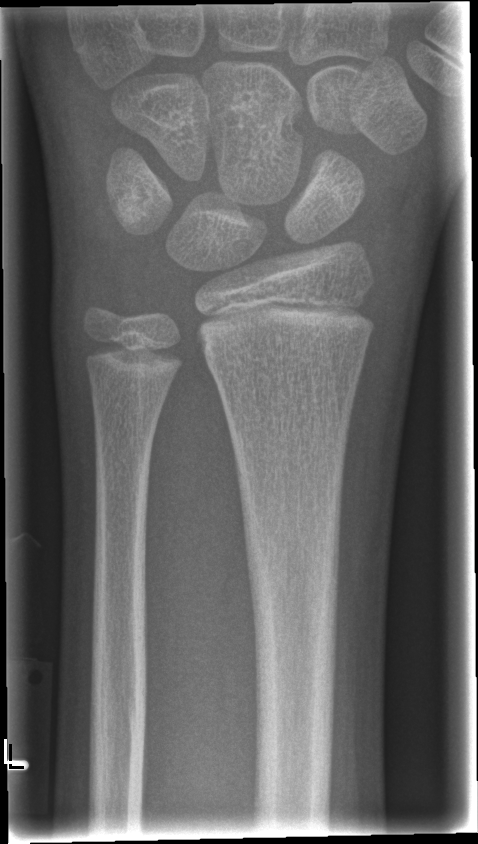
Left wrist plain film | posteroanterior view | male, 10.5 yo | acquired on Siemens.
bone fracture = none labeled